Lateral, L wrist plain film, 17.3y F, imaged through cast, 70.0 mm image width: 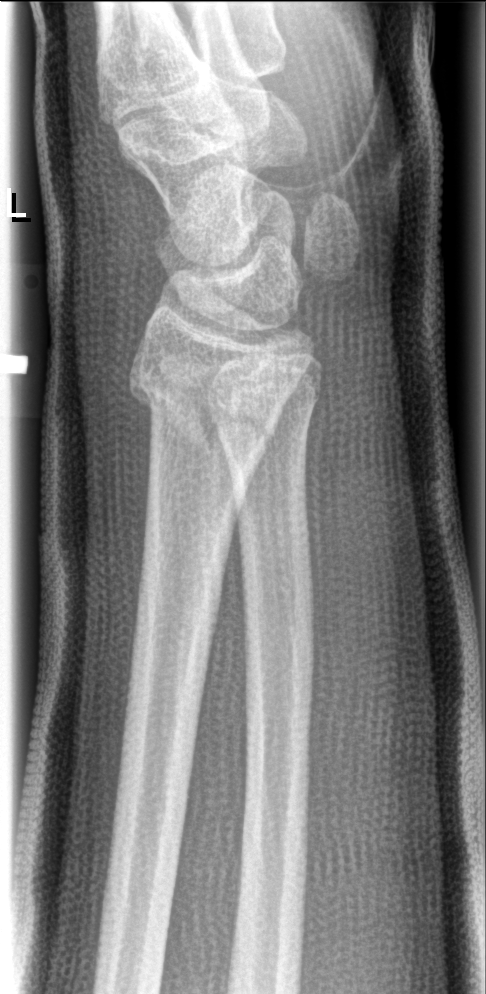 * Boxes as x1,y1,x2,y2 (top-left / bottom-right, pixel units).
* Fracture classified AO/OTA 23r-M/3.1.
* One fracture at [x1=125, y1=342, x2=283, y2=470].